Posteroanterior; Lt wrist plain film; 8-year-old male.
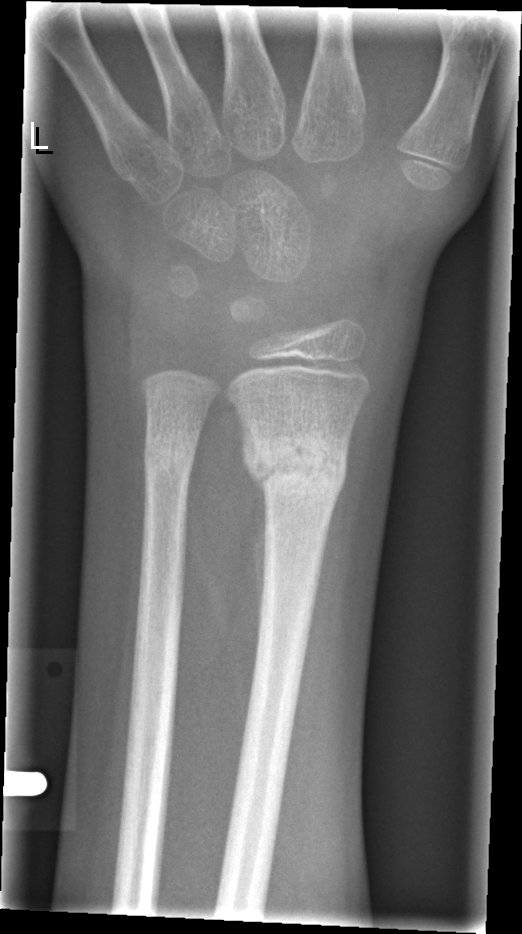

{
  "fracture": "2 @ bbox(241, 417, 354, 500), bbox(142, 432, 199, 486)",
  "ao": "23-M/3.1",
  "periostealreaction": "1 @ bbox(248, 455, 271, 653)",
  "osteopenia": "present"
}